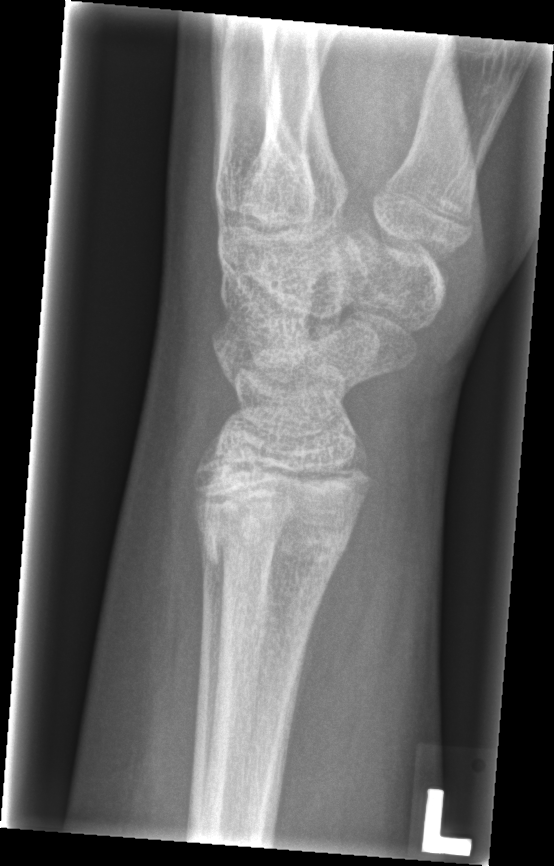

Lateral view, Lt pediatric wrist radiograph, 13y F
osteopenia: present
fracture: 1 @ bbox(190, 496, 355, 580)